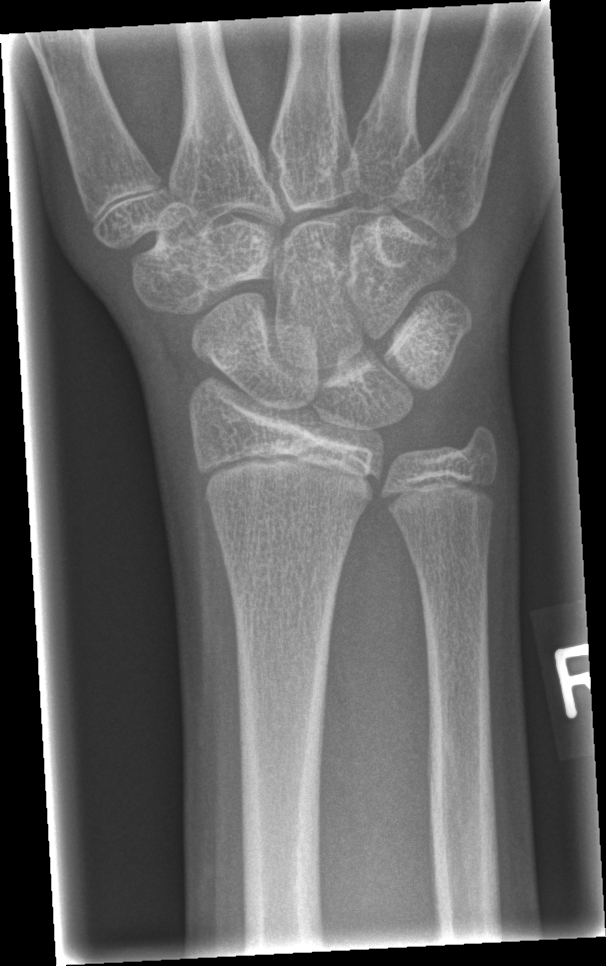
PA projection · right wrist plain film · age 11.7 y, girl:
No fracture annotation.